Right plain radiograph of the wrist; AP projection; pediatric patient (girl, age 10.9); presentation radiograph
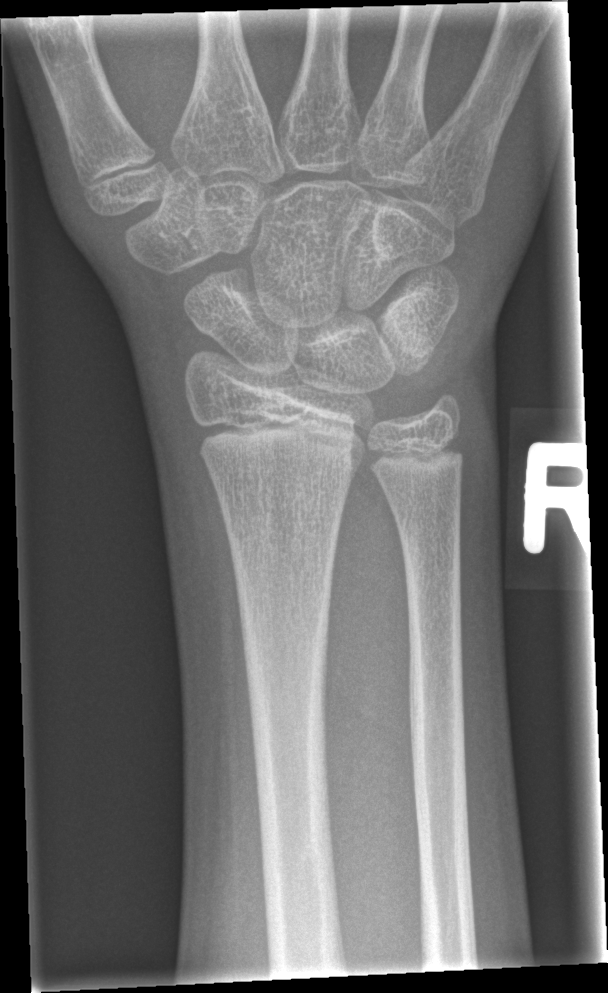
bone fracture = none labeled